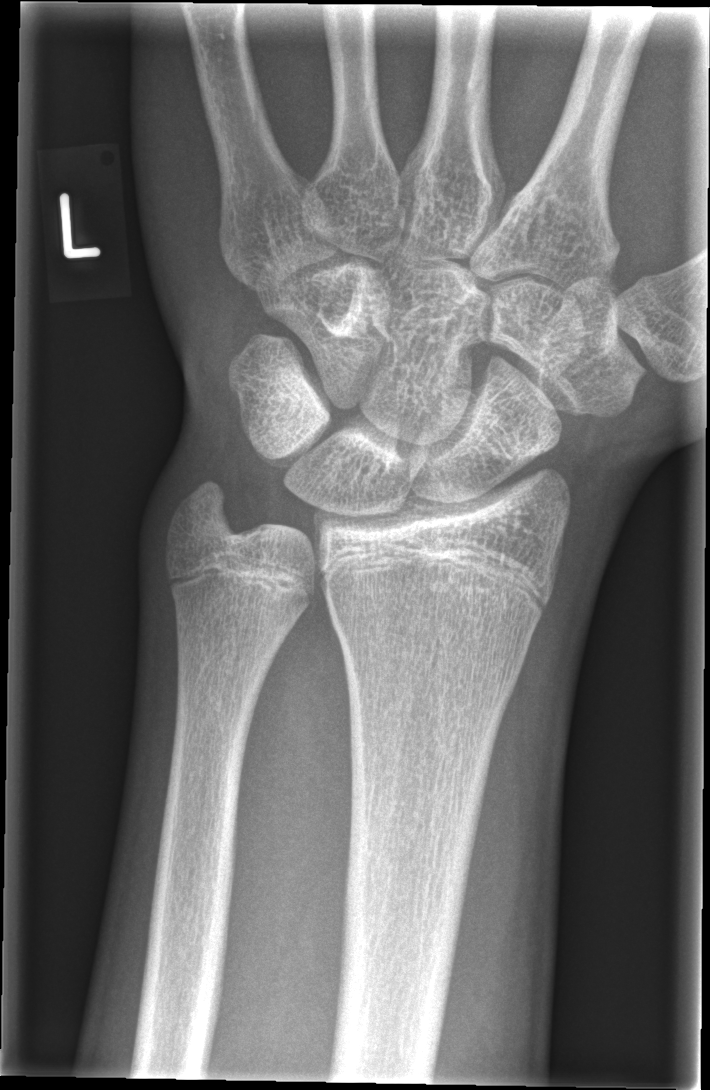

L wrist X-ray · PA view.
Q: Locate any fractures.
A: No fracture annotation